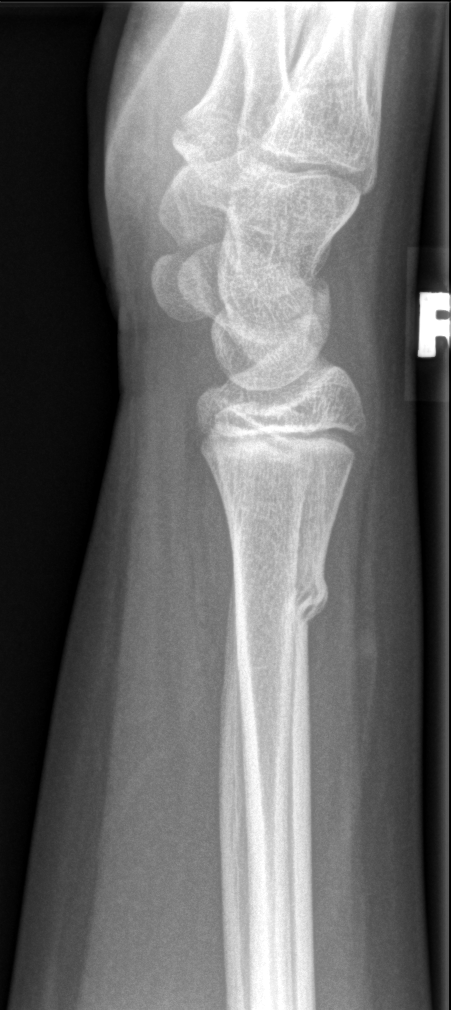

R wrist X-ray; lat view; 12.9-year-old male; detector: Siemens; image 64.9 mm wide.
Findings: Fracture: [x1=223, y1=550, x2=334, y2=641].